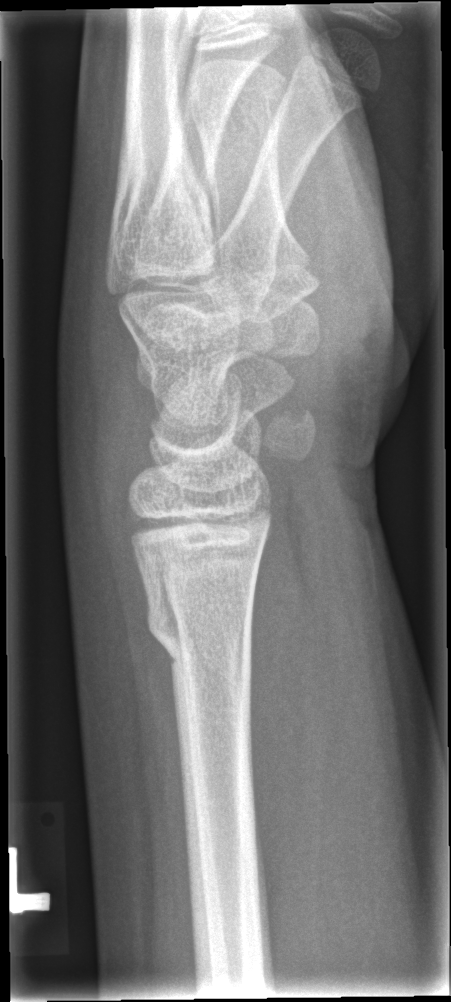 Left wrist XR | lat
- Boxes as x1,y1,x2,y2 (top-left / bottom-right, pixel units).
- Fx — 141 588 255 680.
- Positive pronator fat-pad sign — 250 504 325 891.